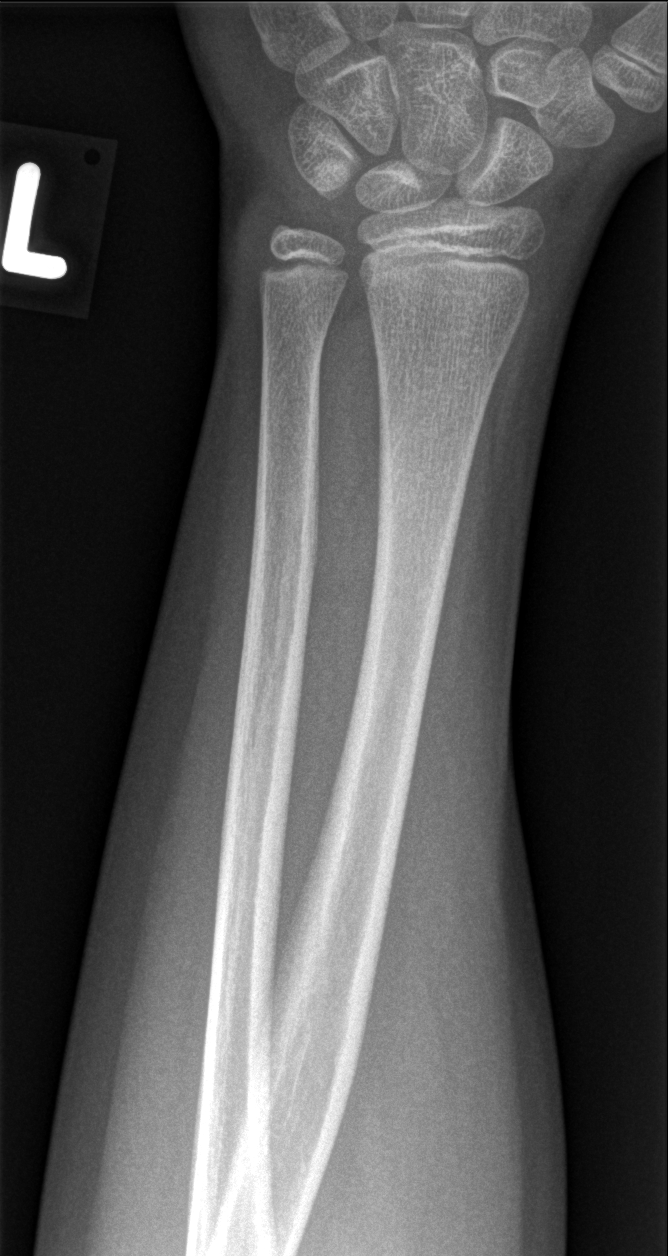

L plain radiograph of the wrist · AP view.
{
  "fracture": "none labeled"
}